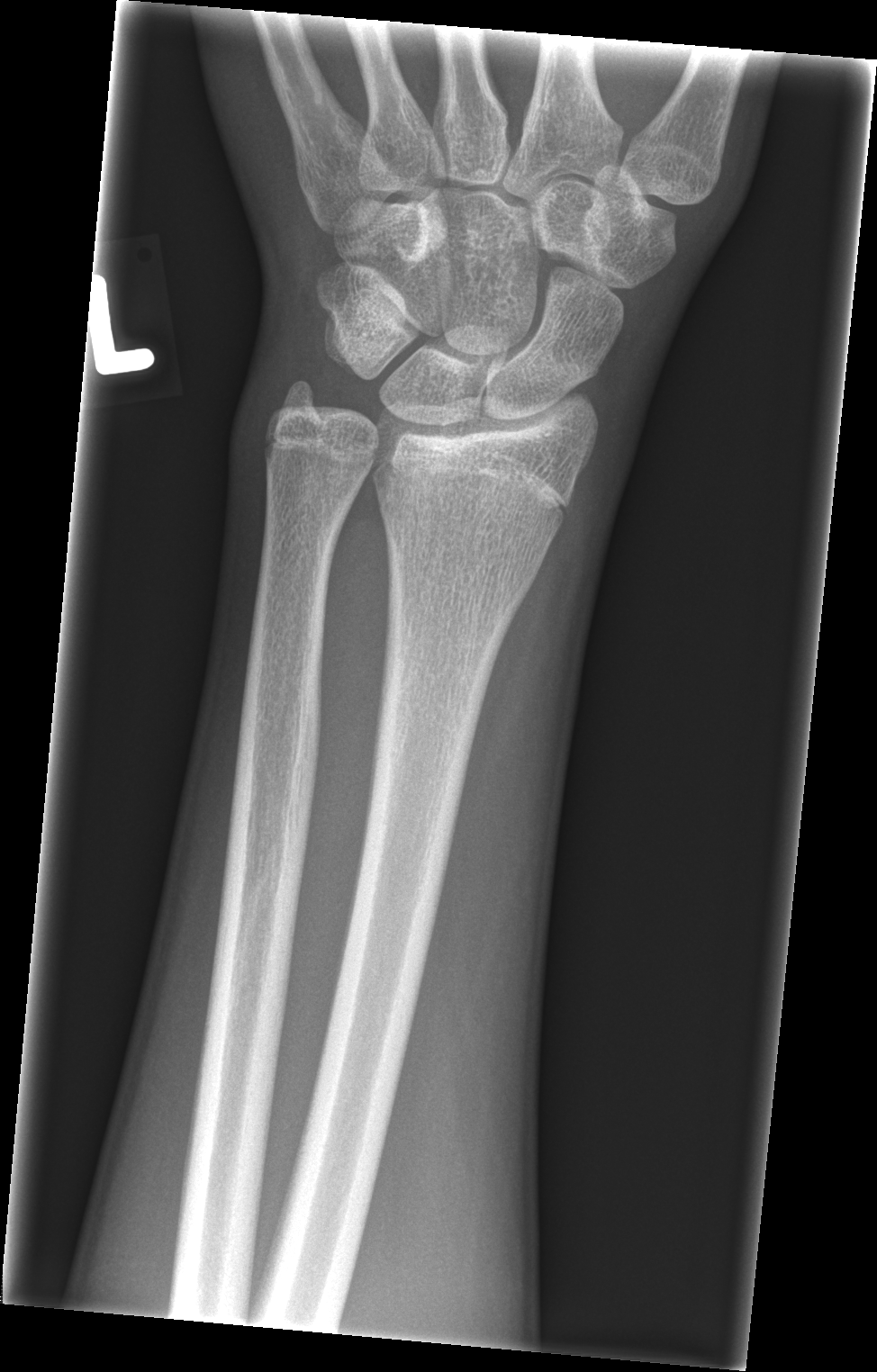

PA projection, Lt wrist radiograph:
Fracture: none labeled